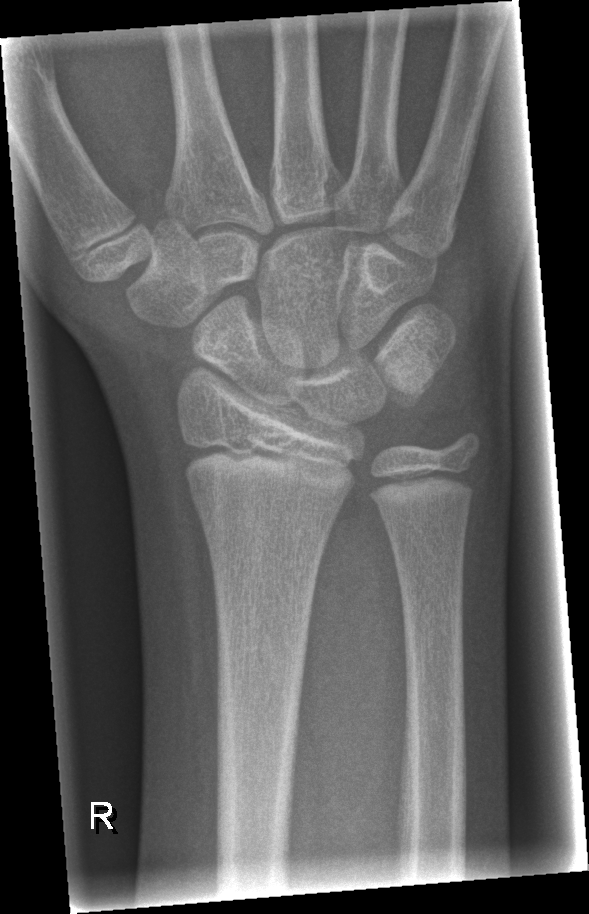 R wrist plain film; PA/AP projection:
No fracture bounding box.